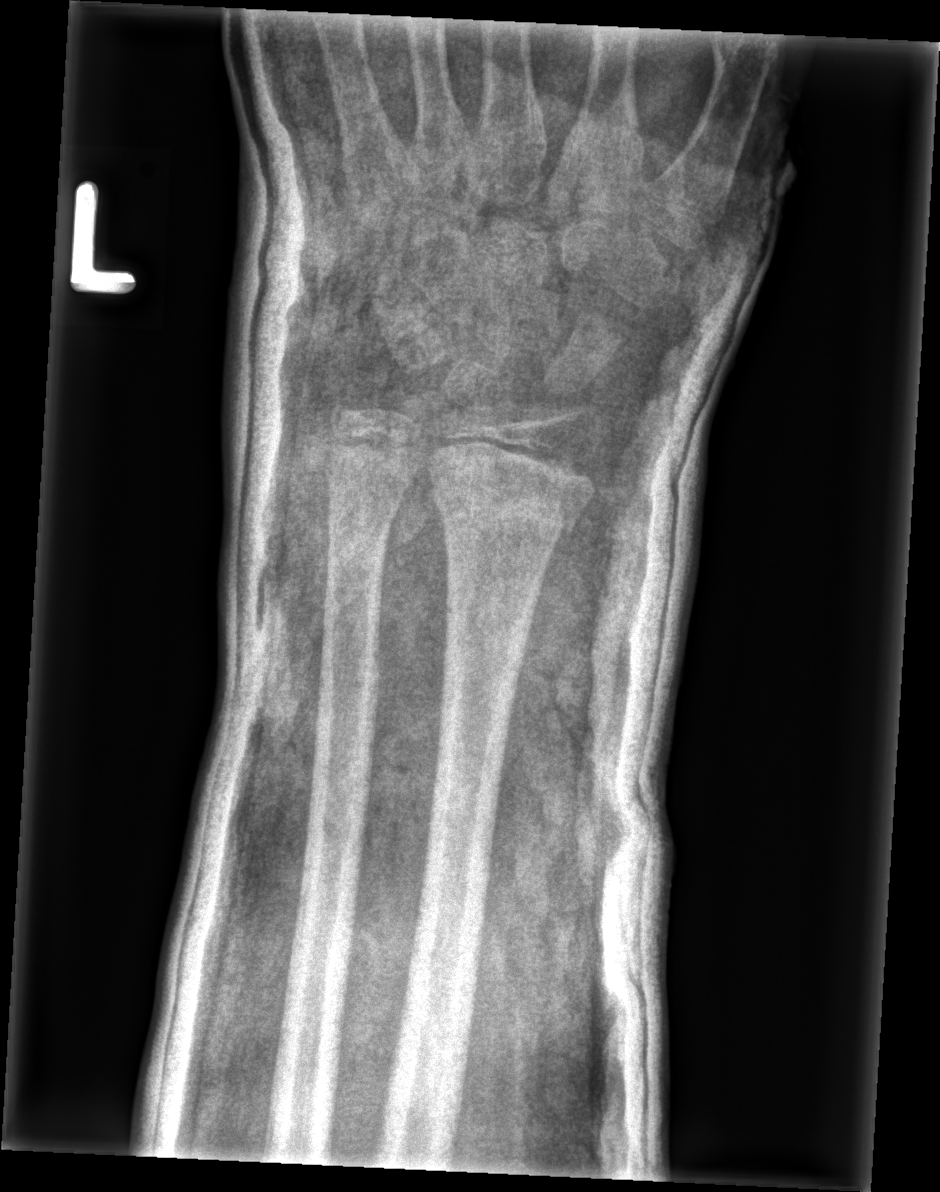
Left plain radiograph of the wrist · PA/AP projection · male, 12.2 yo · subsequent exam · in cast —
* Fracture classified AO/OTA 23r-M/3.1.
* Fx identified at 436,471,585,542.